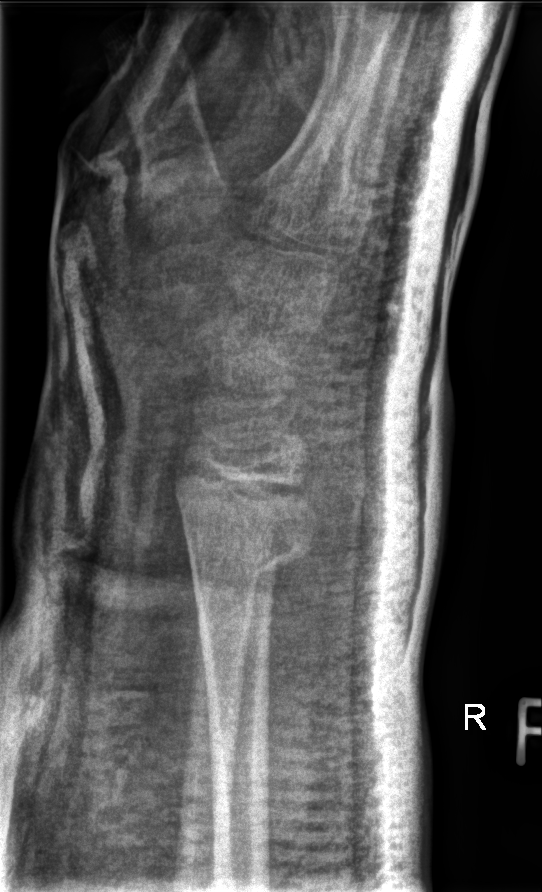
Rt wrist XR · lateral · imaged through cast · image size 542x892 —
fracture: <183,531>-<315,600>